Lat, right wrist radiograph, 6.1-year-old male, follow-up, 447 x 842 px — 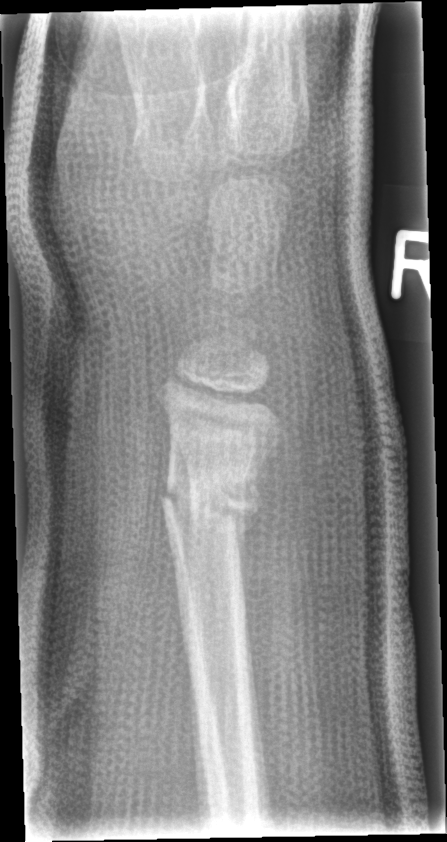
Boxes as x1,y1,x2,y2 (top-left / bottom-right, pixel units).
Bone fracture identified at [x1=157, y1=462, x2=266, y2=544].
Fracture classified AO/OTA 23r-M/3.1; 23u-M/2.1.